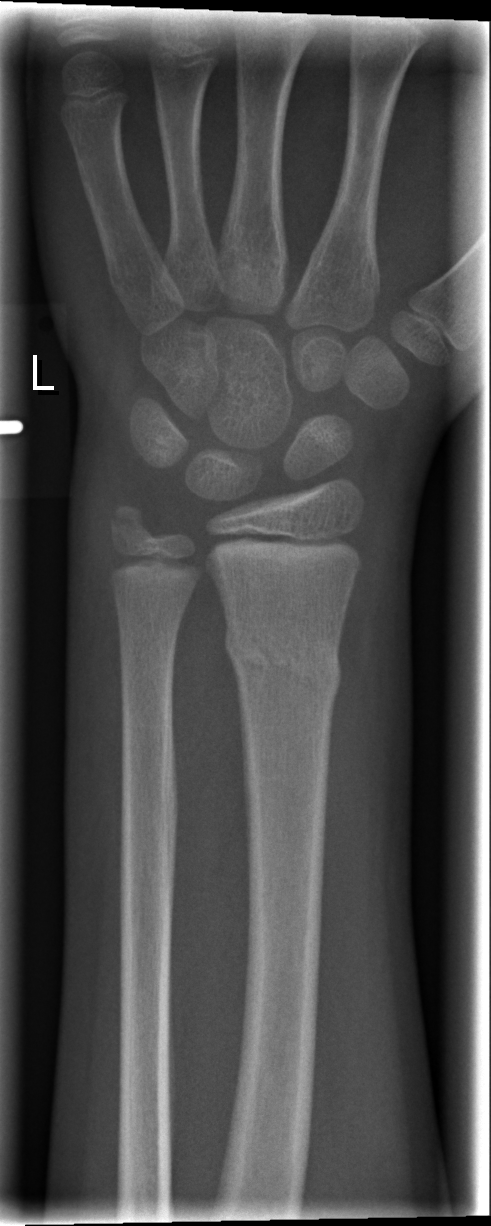
PA · Lt pediatric wrist radiograph · female, 8.4 yo · 491 x 1226 px —
Fracture classified AO/OTA 23r-M/2.1; 23u-E/7.
Bone fractures — [x1=223, y1=630, x2=343, y2=705], [x1=104, y1=498, x2=156, y2=543].